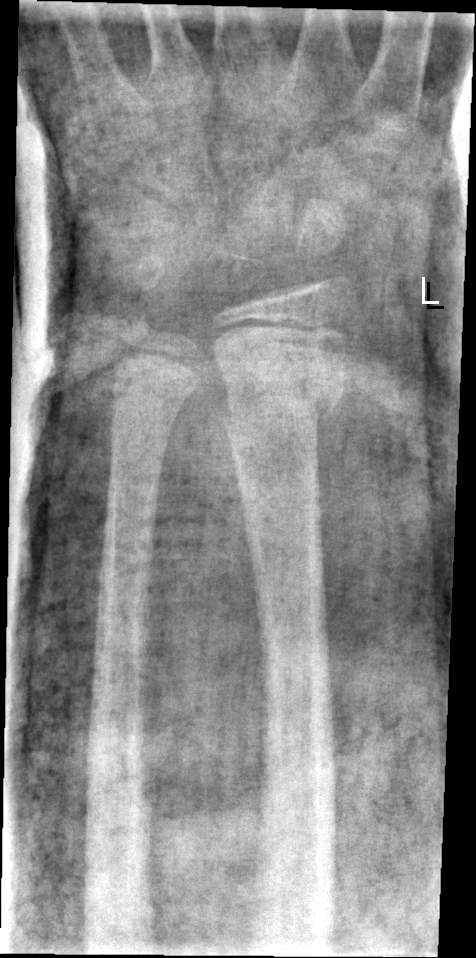 PA/AP projection, left plain radiograph of the wrist, in cast, Siemens, 476 by 958 pixels:
FINDINGS: (bounding boxes in image-pixel xyxy) Bone fracture: (217, 379, 348, 441) (108, 368, 198, 411).